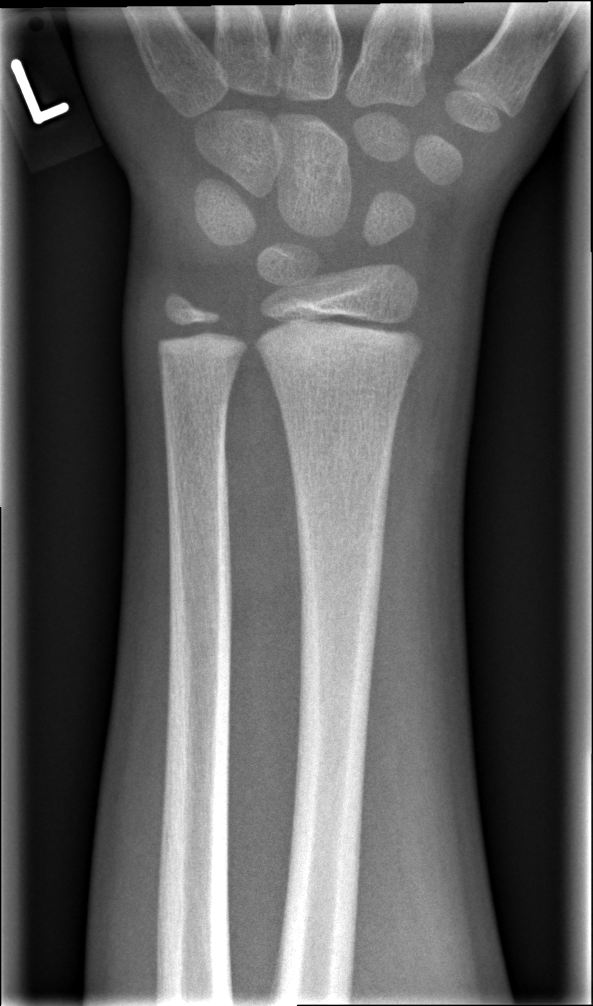

Left wrist X-ray · PA/AP view · presentation radiograph · findings marked uncertain by the reading radiologist · Siemens · image size 593x1006.
- No Fx annotated.